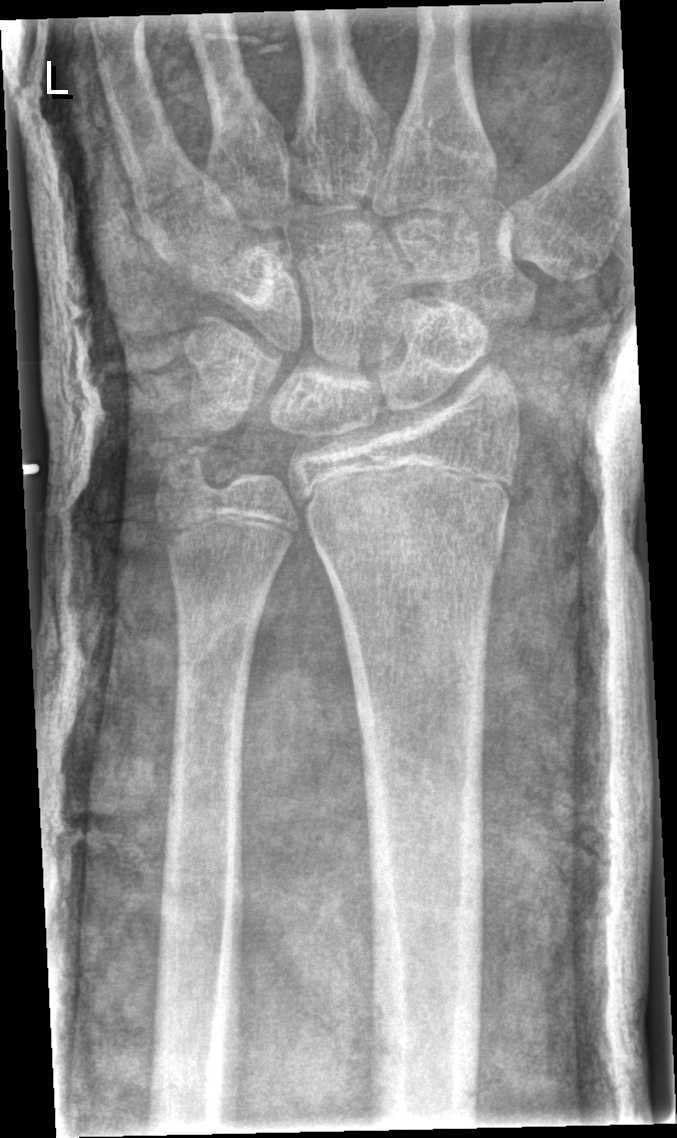

Lt wrist radiograph | frontal view | boy, 15.6 yo:
{"ao": "23r-M/3.1; 23u-E/7", "fracture": "304,480,517,582 | 153,434,241,516"}